Right wrist radiograph · PA view · subsequent exam · image 86.0 mm wide: 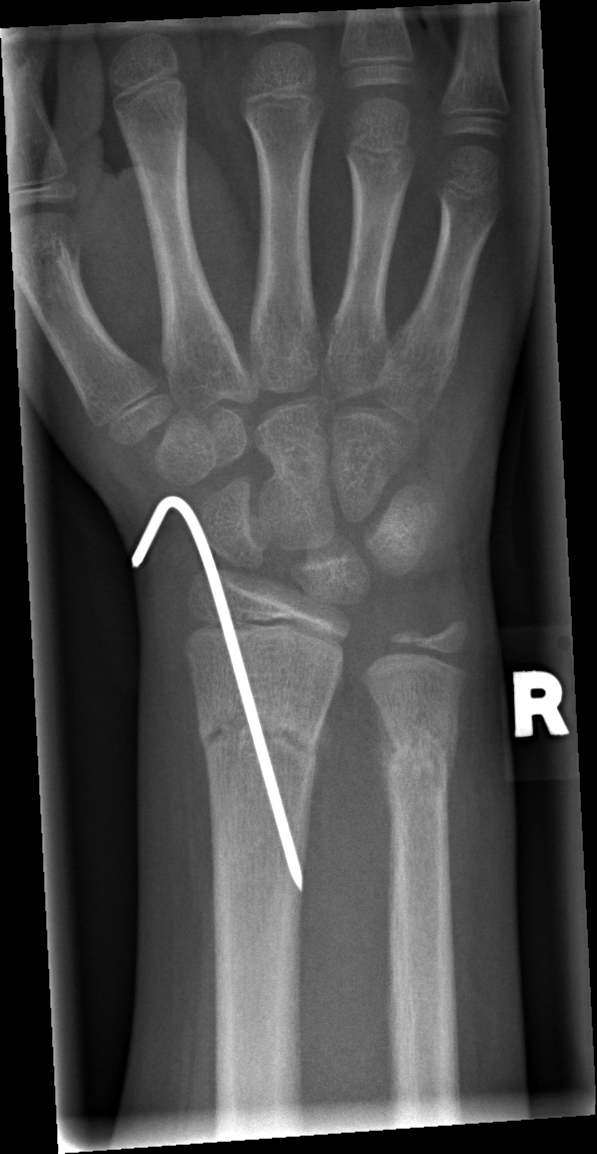
• Bounding boxes in image-pixel xyxy.
• Reduced bone mineral density.
• AO/OTA classification: 23-M/3.1.
• Fx identified at [x1=194, y1=700, x2=329, y2=775] [x1=374, y1=719, x2=460, y2=800].
• One metallic hardware at [x1=132, y1=496, x2=303, y2=892].